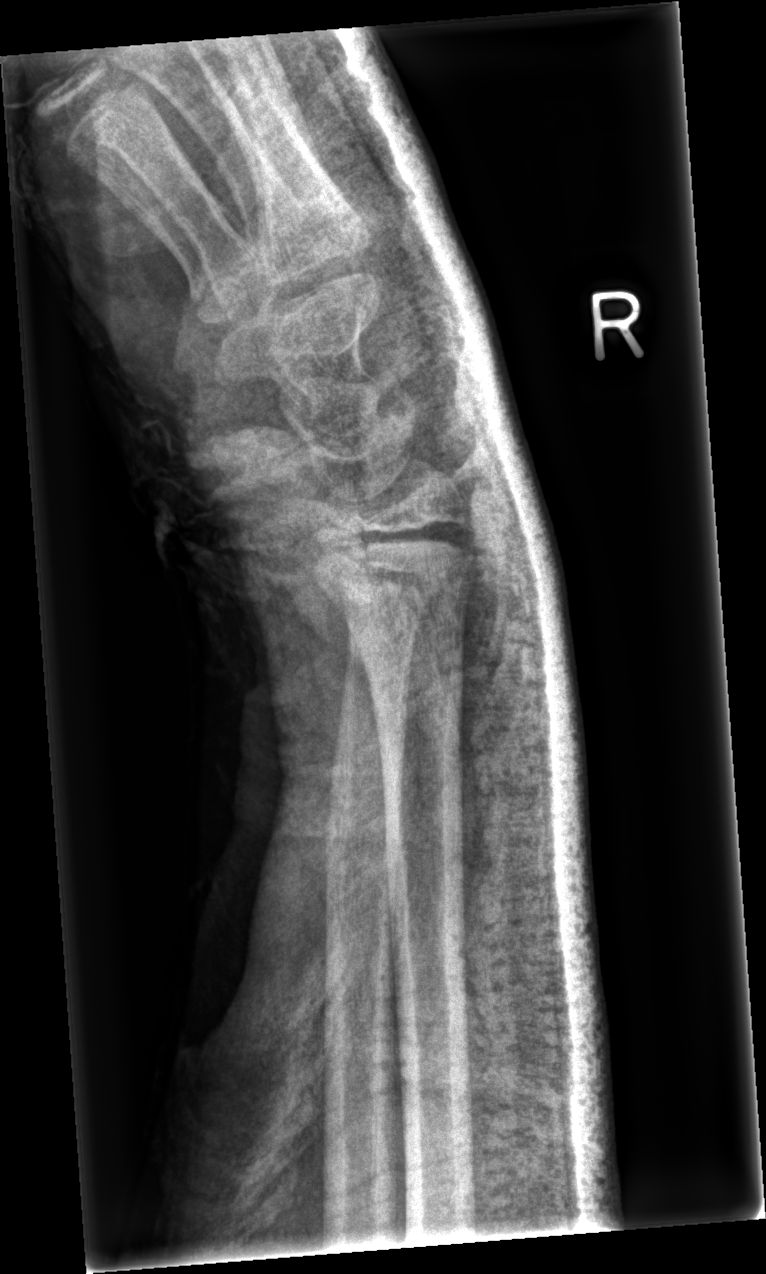
Right pediatric wrist radiograph, lat projection, cast present, image size 766x1274
(bounding boxes in image-pixel xyxy)
Q: Any fracture seen?
A: Fracture: (left=305, top=510, right=480, bottom=625)
Q: AO code?
A: Fracture classified AO/OTA 23r-E/2.1; 23u-E/1